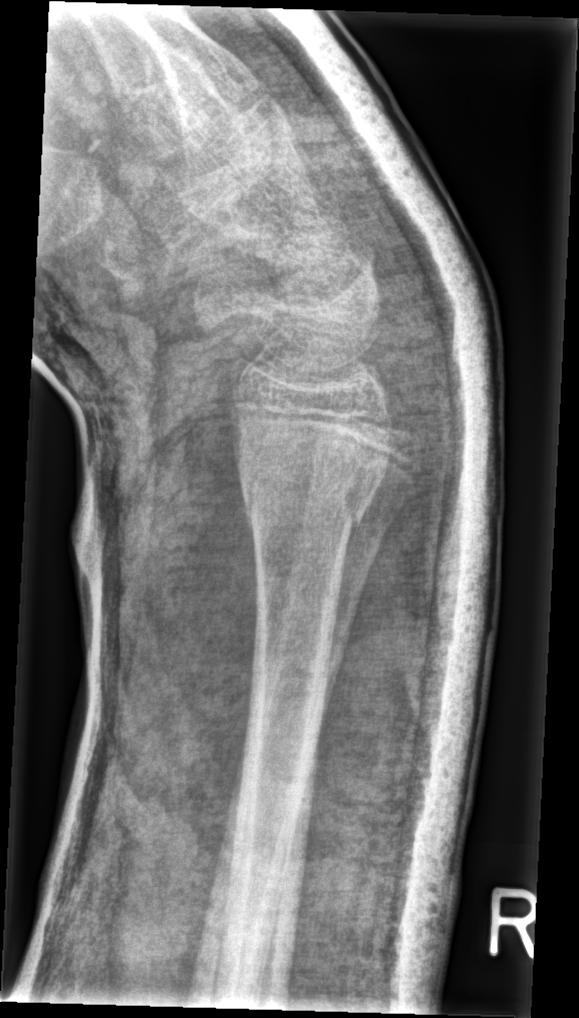 Lateral view · Rt plain radiograph of the wrist · age 14.8 y, boy · imaged through cast · image 83.4 mm wide.
fracture: (left=237, top=463, right=384, bottom=536)
ao: 23r-M/3.1; 23u-E/7